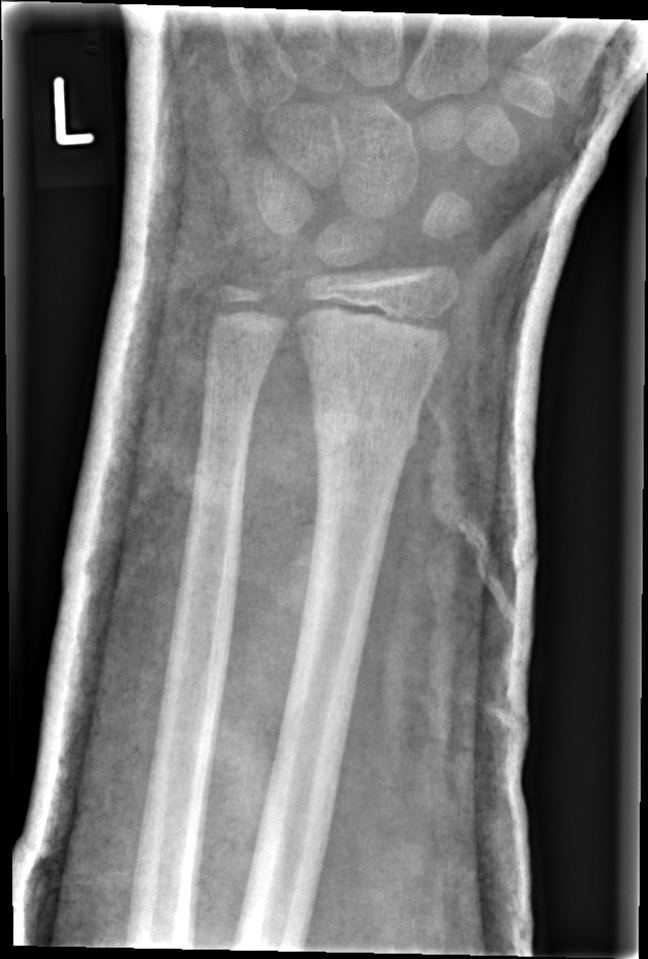
Lt wrist radiograph | frontal | in cast | Siemens | image size 648x959
• Fx — bbox(308, 400, 422, 458).